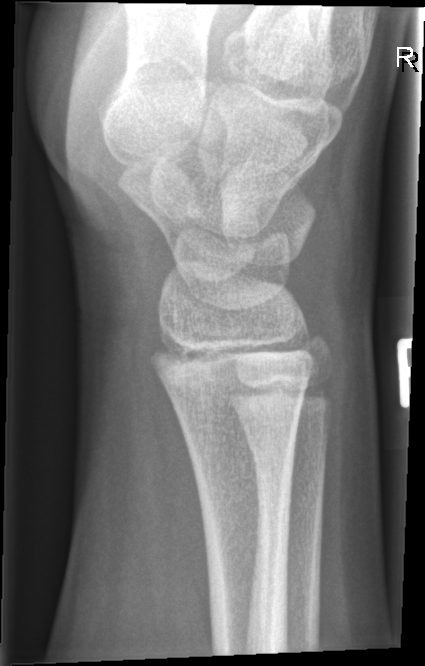
Lat projection | R wrist X-ray | index exam.
Fx: none labeled